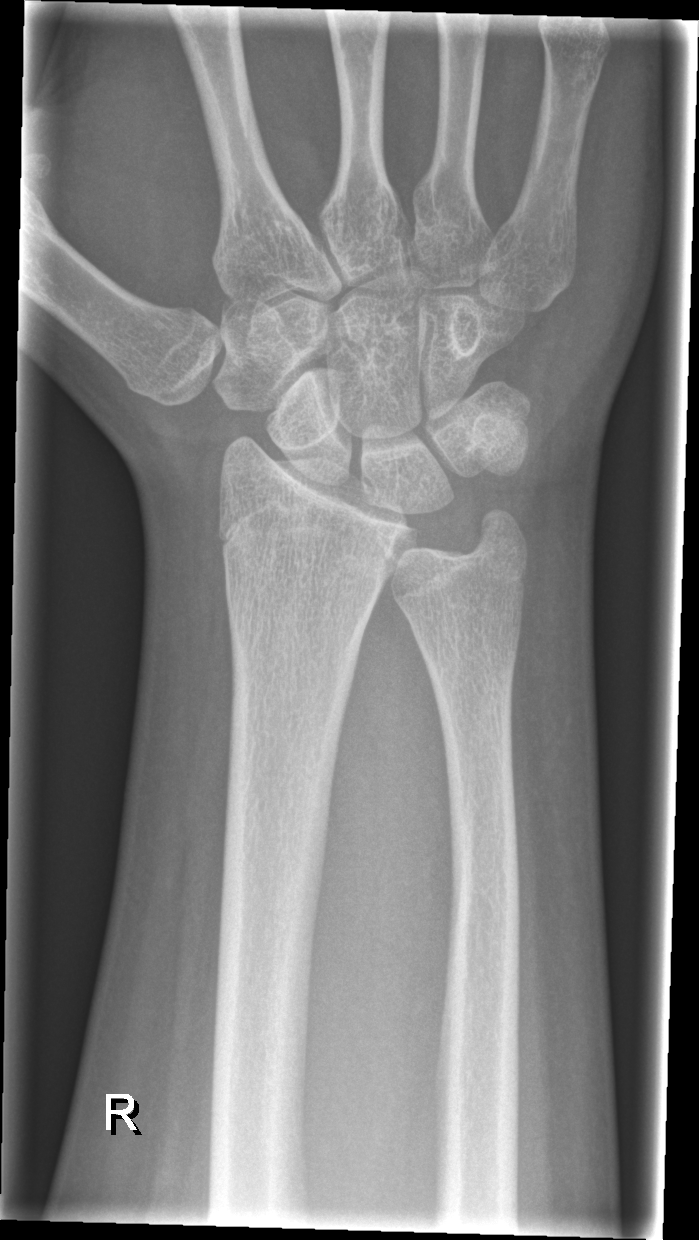
R plain radiograph of the wrist; PA/AP; 17-year-old female —
Bone fracture: none labeled